PA view · left wrist radiograph · male, 18 yo · in cast.
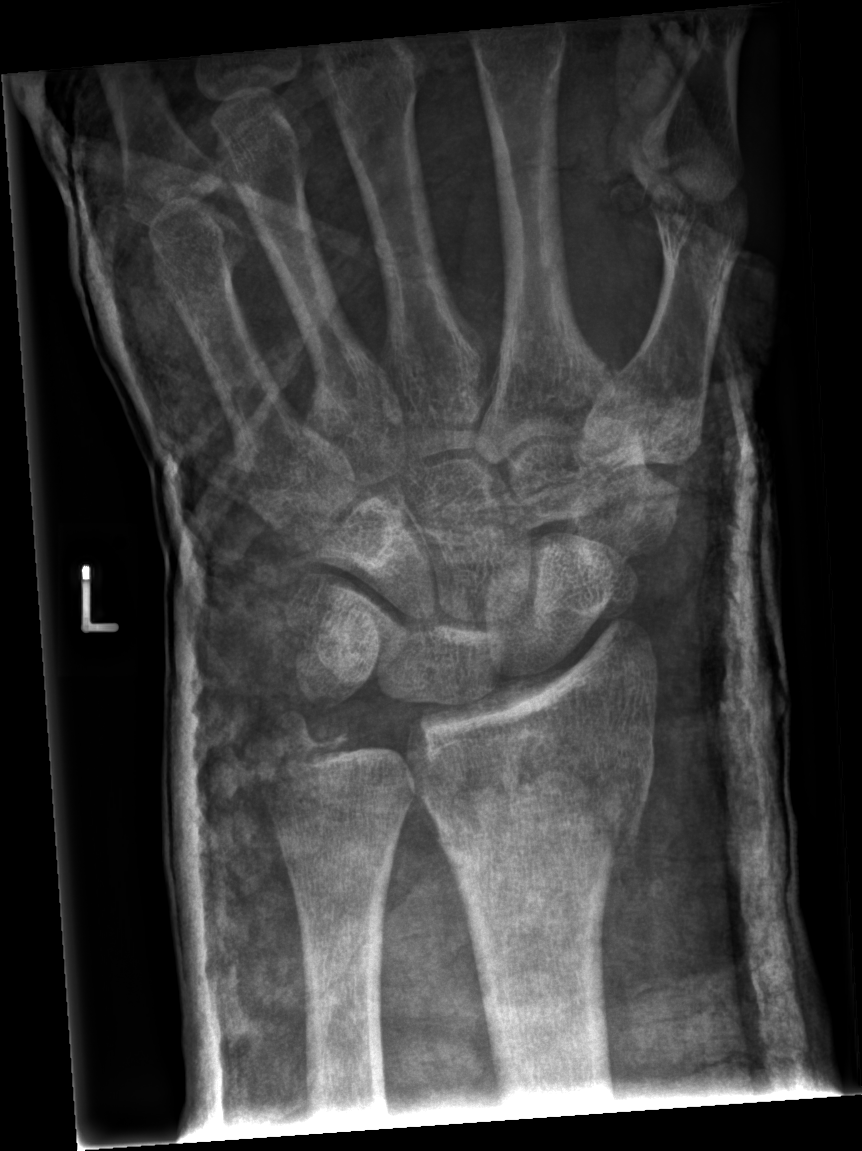

FINDINGS: Fracture identified at [416, 717, 659, 880] [259, 708, 355, 777]. AO code 23r-M/3.1; 23u-E/7.